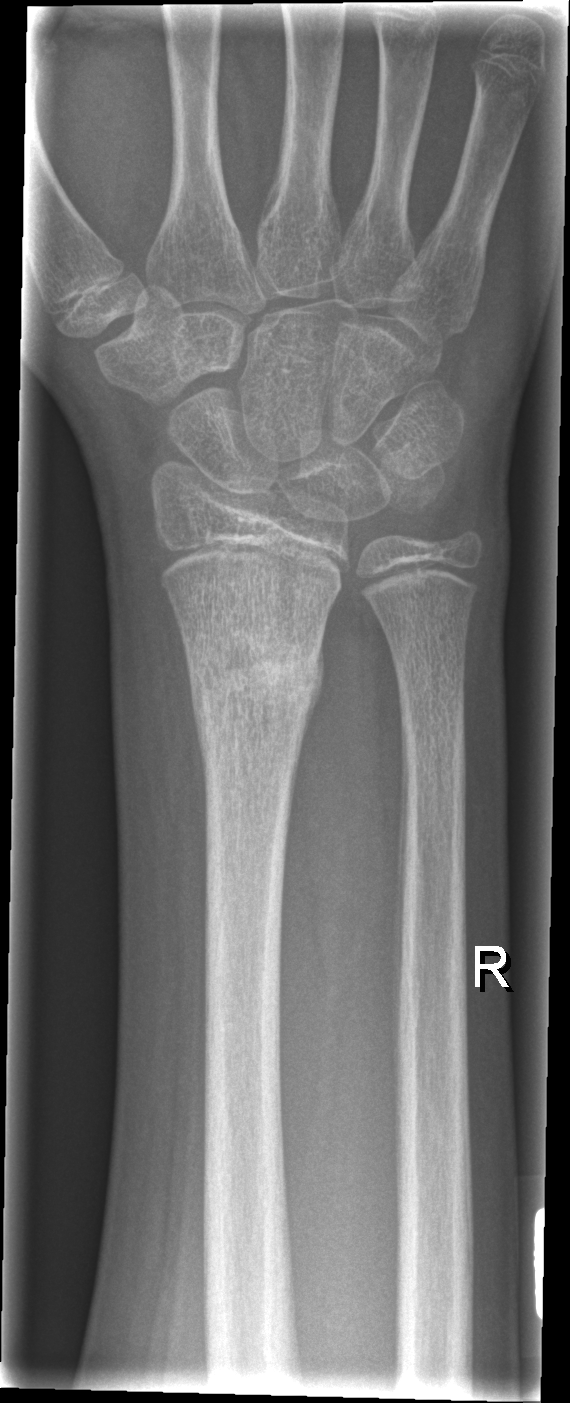

Right wrist X-ray · AP · subsequent exam · 82.1 mm image width.
  # boxes as x1,y1,x2,y2 (top-left / bottom-right, pixel units)
  periostealreaction: 2 @ (393, 702, 412, 1055), (298, 633, 326, 759)
  fracture: 1 @ (186, 629, 325, 752)